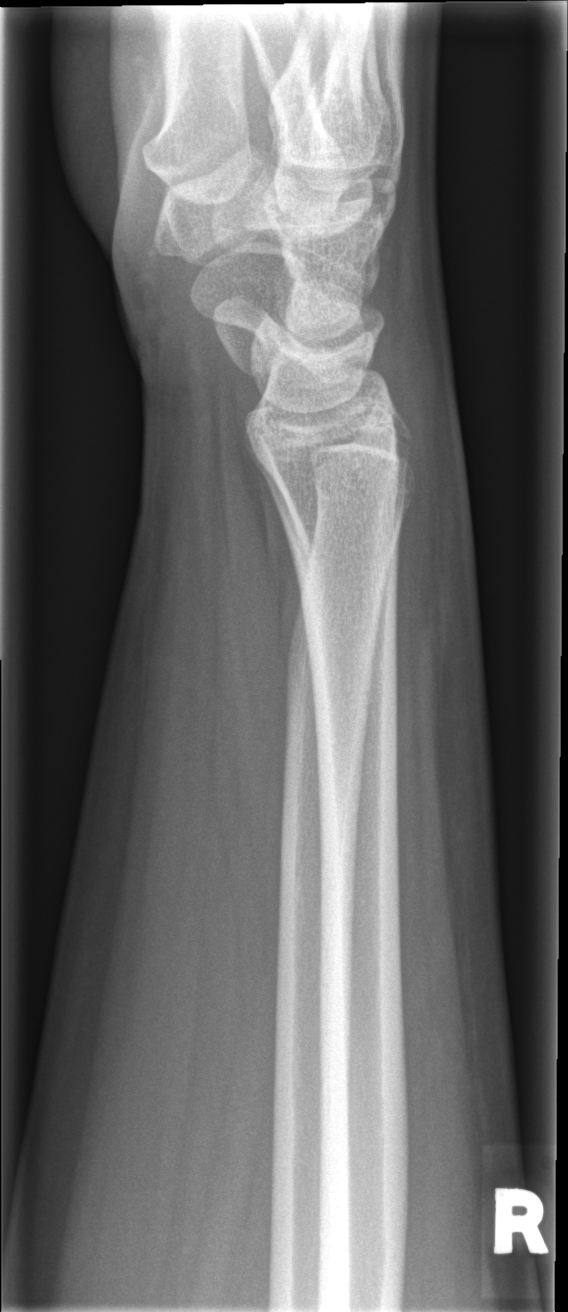 Lateral · R wrist radiograph · 16-year-old girl · 568 by 1312 pixels —
{"fracture": "none labeled"}